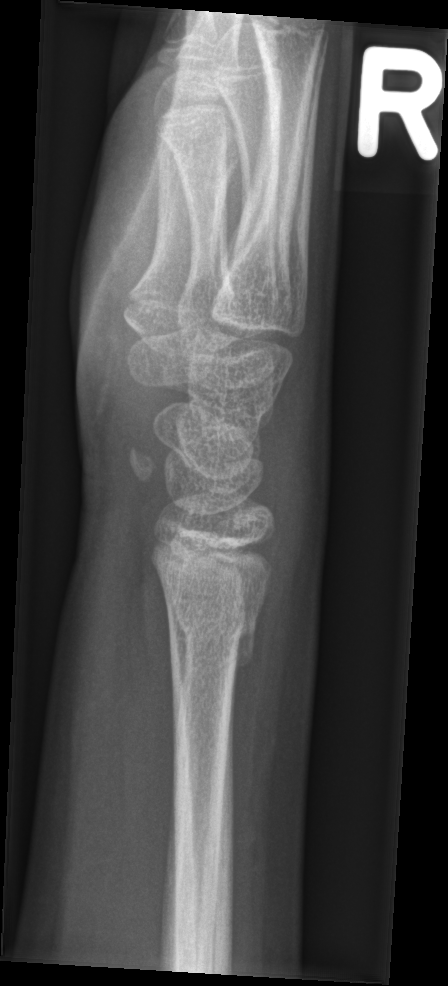

Right wrist plain film; lat view; age 10.4 y, girl:
* Boxes as x1,y1,x2,y2 (top-left / bottom-right, pixel units).
* Fx identified at bbox(166, 591, 261, 673).
* AO code 23r-M/3.1; 23u-M/2.1.